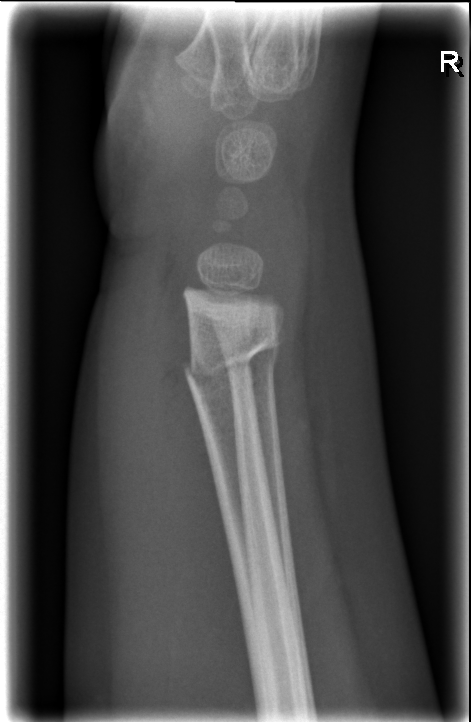 Right wrist XR · lat projection · 3.7-year-old male.
# coordinates are [x1, y1, x2, y2] in image pixels
ao: 23r-M/3.1; 23u-M/2.1
fracture: 1 @ [x1=178, y1=327, x2=289, y2=391]